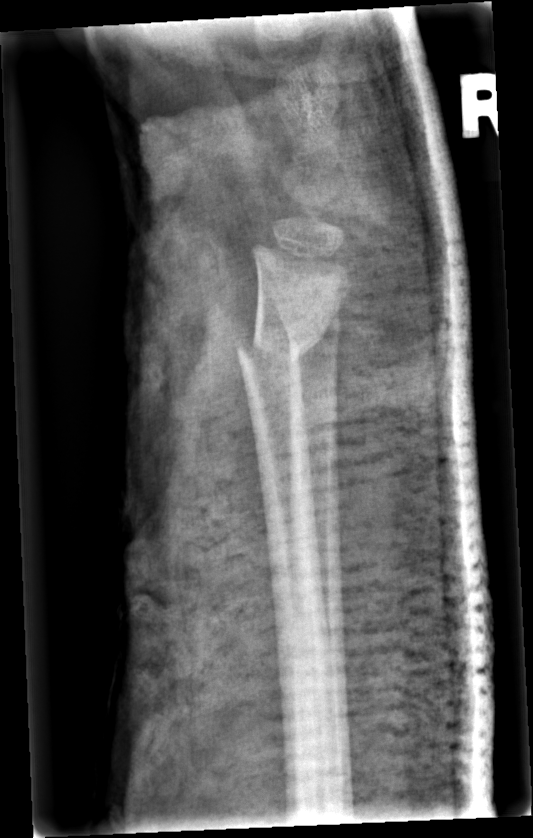

R plain radiograph of the wrist | lat | age 5 y, boy | subsequent exam | cast present
(coordinates are [x1, y1, x2, y2] in image pixels)
Bone fracture: bbox(226, 315, 331, 393)